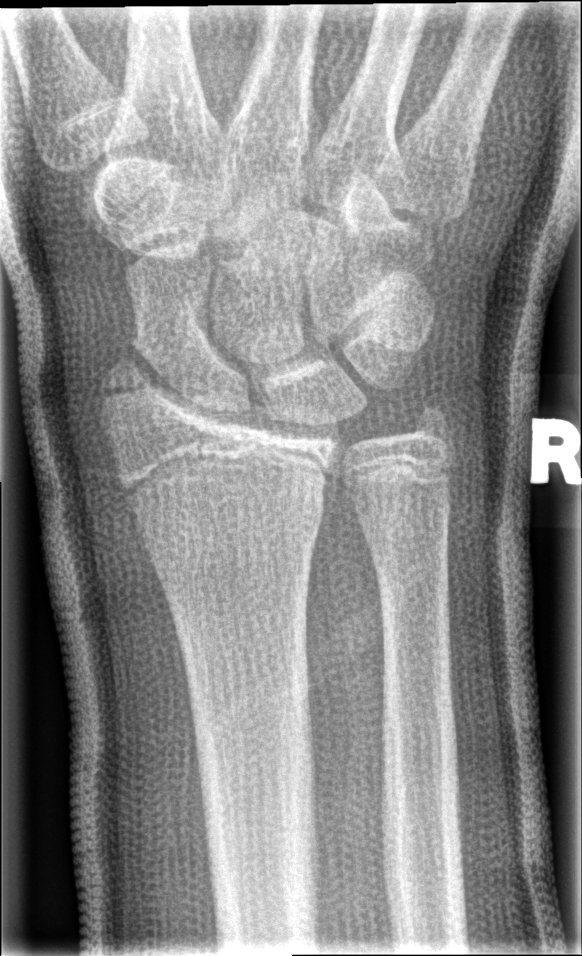 Posteroanterior view, R wrist X-ray, cast in situ:
  fracture: bbox(95, 352, 191, 402)
  ao: 23r-E/7